Lateral projection; left wrist pediatric wrist radiograph; cast present
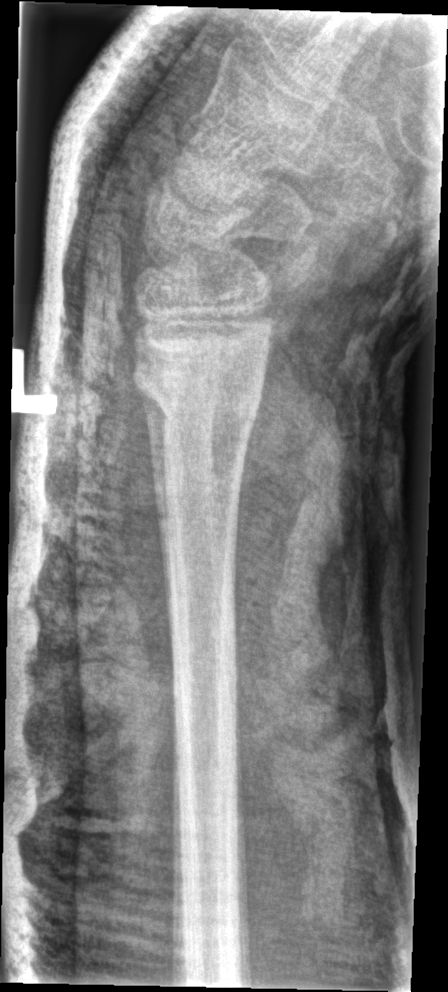

Fx: 1 @ bbox(129, 356, 268, 428)
AO classification: 23r-M/2.1